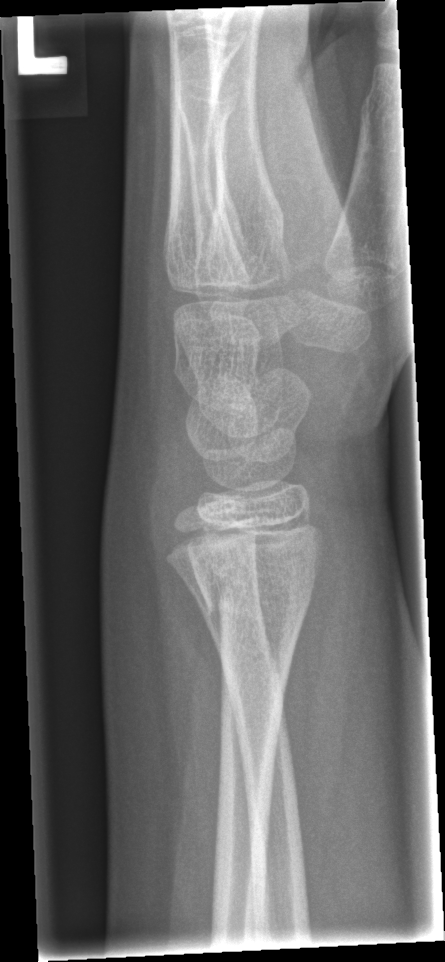
Lat view | L wrist XR.
• Fx — <191,555>-<325,628>.
• AO code 23r-M/3.1; 22u-D/1.1.